Left wrist pediatric wrist radiograph · lat projection · age 8 y, female · subsequent exam · image 52.6 mm wide · 365 by 1382 pixels. 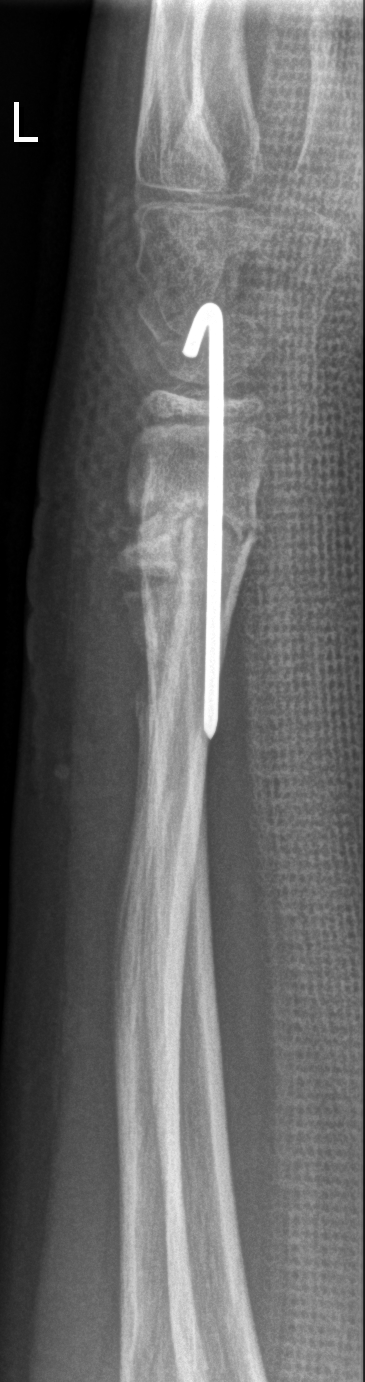
AO/OTA classification: 23-M/3.1; 23u-E/7.
Hardware — 180 296 226 742.
Fracture — 132 485 260 627.